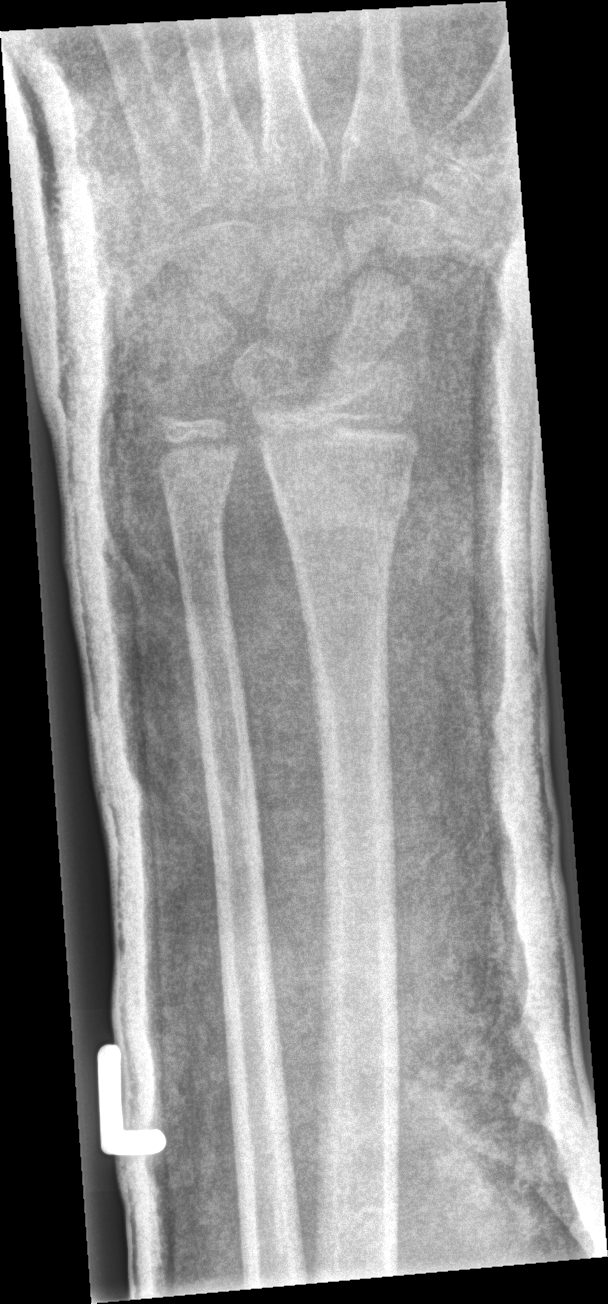
PA | left pediatric wrist radiograph | age 10.1 y, boy
fracture = (274, 487, 414, 545)